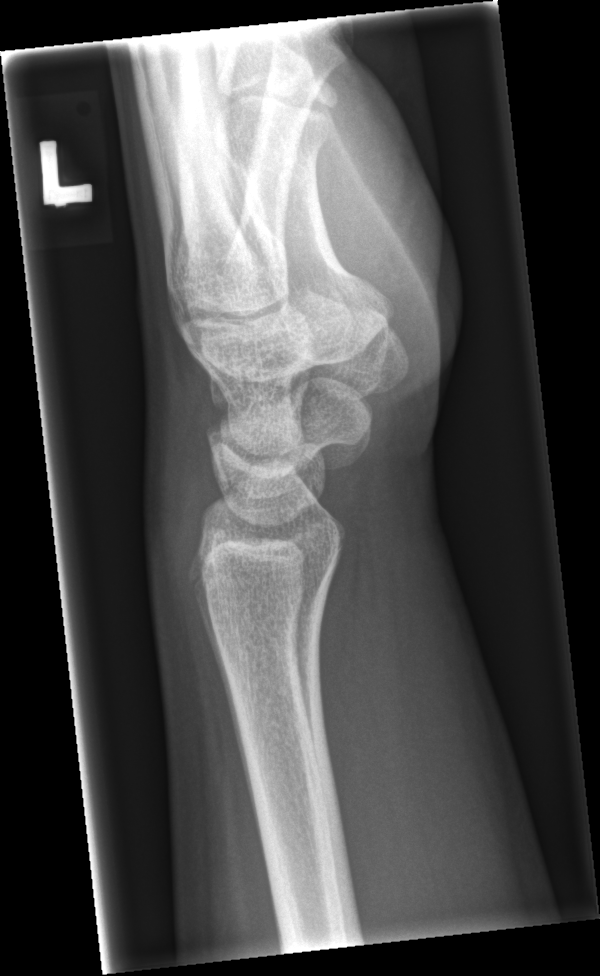

Lat projection; Lt plain radiograph of the wrist; female, 14.4 yo; detector: Siemens —
No fracture bounding box.